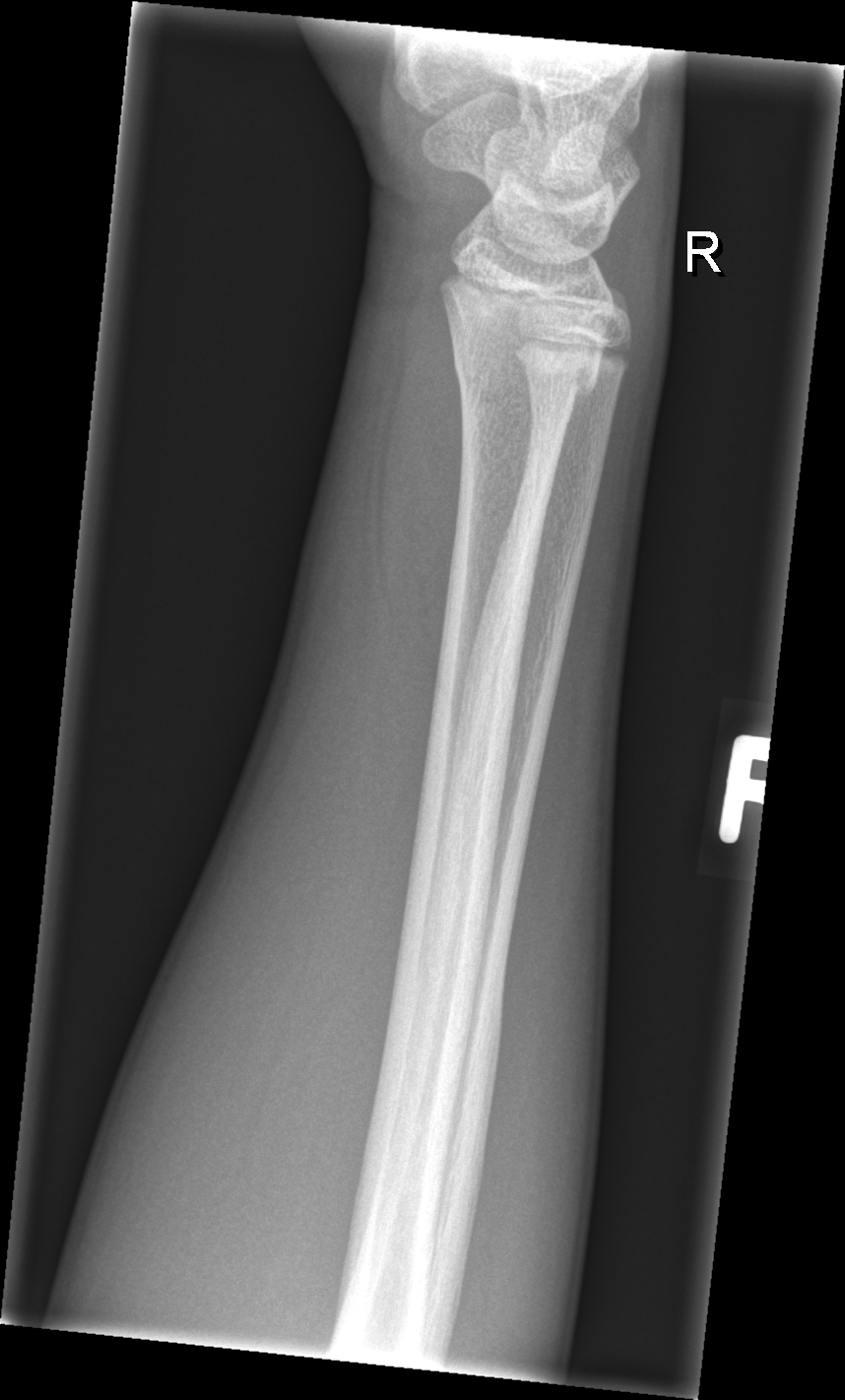
Right wrist XR, lateral projection, index exam.
Pronator quadratus fat-pad sign: bbox(382, 290, 469, 690)
AO classification: 23r-M/2.1
Bone fracture: bbox(447, 314, 610, 408)